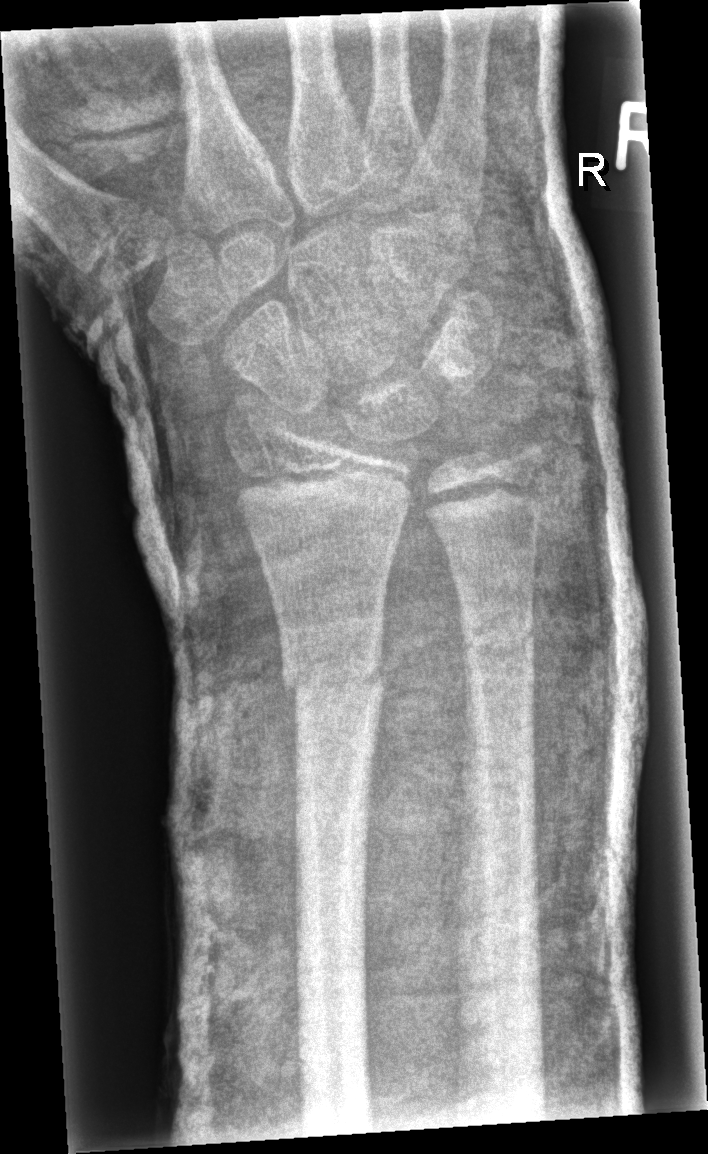
Posteroanterior projection | R plain radiograph of the wrist | boy, 11.8 yo | cast in situ —
FINDINGS — Fracture classified AO/OTA 23-M/3.1. Bone fractures — 278 645 395 713 | 458 616 539 668.